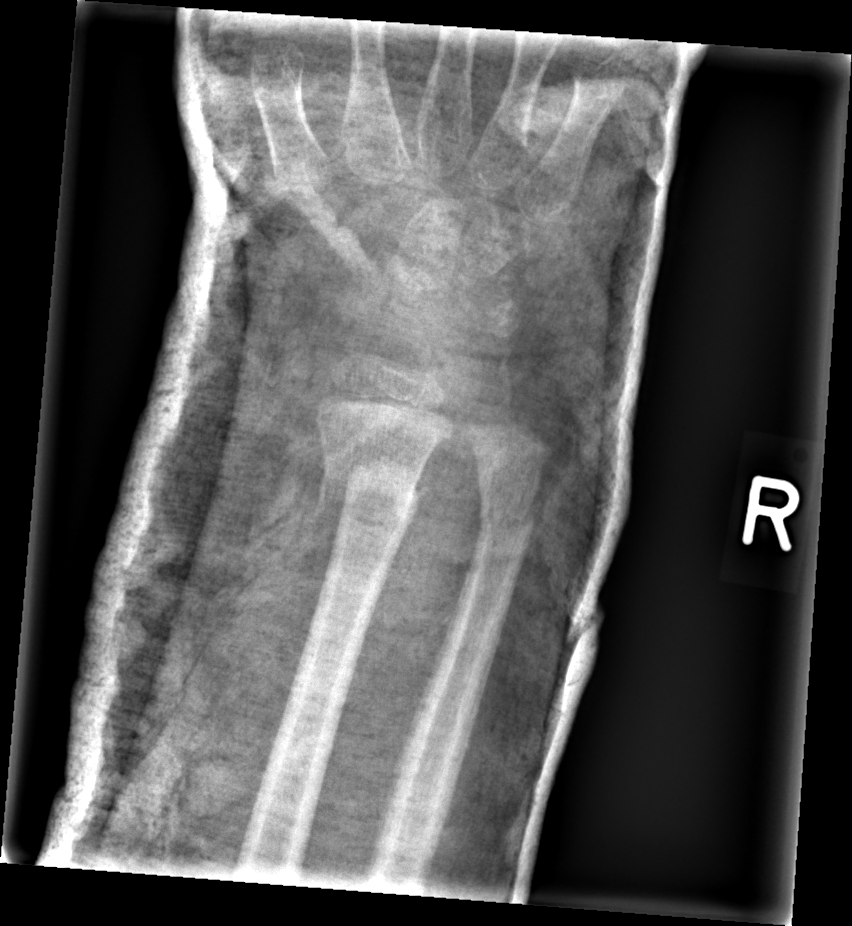 Rt plain radiograph of the wrist · AP projection · image size 852x926:
- Fracture identified at 317,428,431,517
  472,494,539,542.
- AO code 23-M/3.1.